Lat view | left pediatric wrist radiograph | 12.8y M.

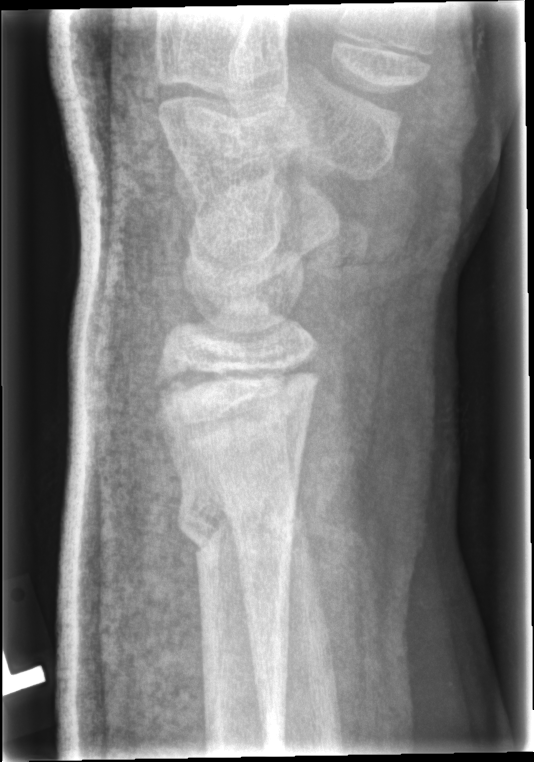 (pixel coordinates, top-left origin, xyxy)
AO classification = 23-M/3.1; 23u-E/7
Fx = [176, 480, 298, 565]